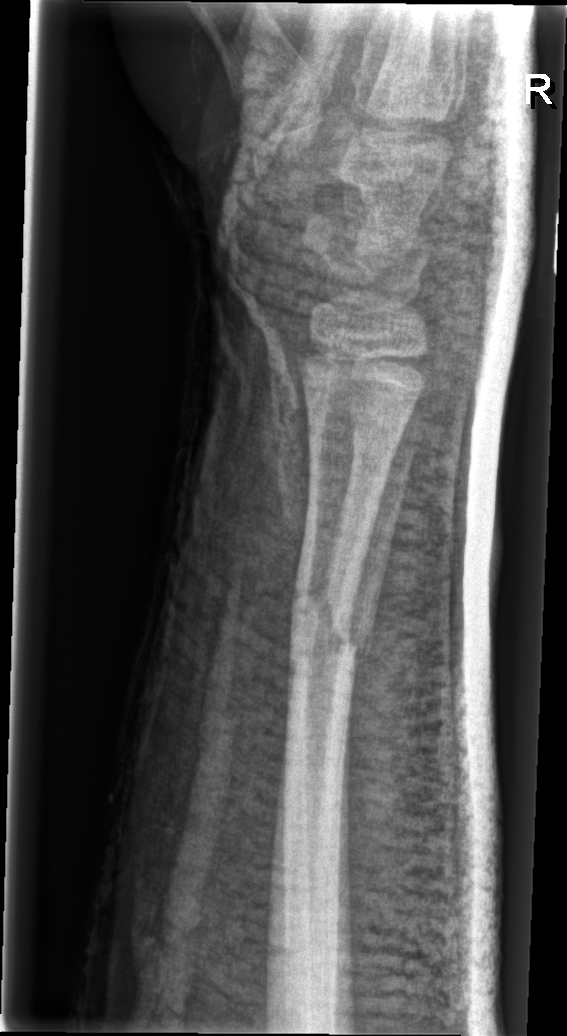
Lat view | right wrist plain film | boy, 11.1 yo
AO code 22-D/4.1.
Bone fracture identified at 282 578 380 688.